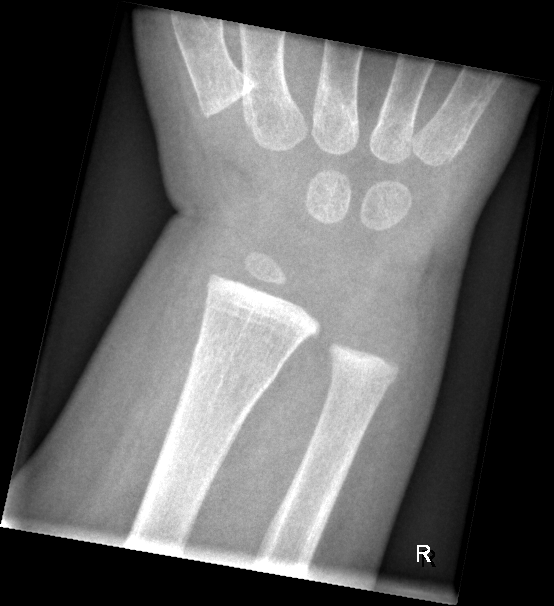
R wrist radiograph · frontal projection · pediatric patient (male, age 1.1) · image 79.8 mm wide · image size 554x606
{"_coords": "pixel coordinates, top-left origin, xyxy", "ao": "23r-M/2.1", "fracture": "1 @ [184, 335, 285, 396]"}